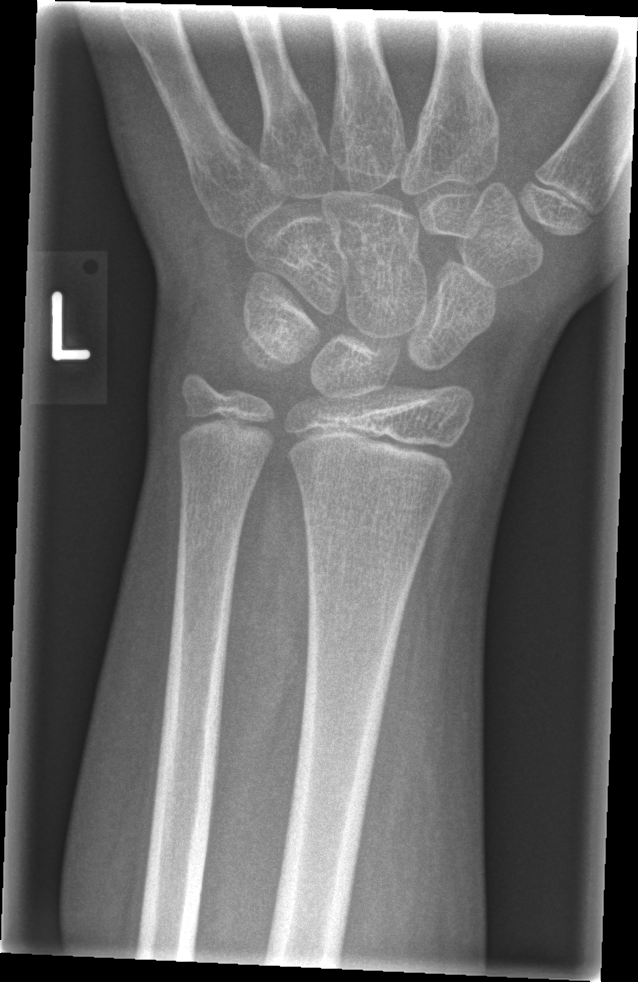 PA/AP projection, L plain radiograph of the wrist, initial study.
  fracture: none labeled